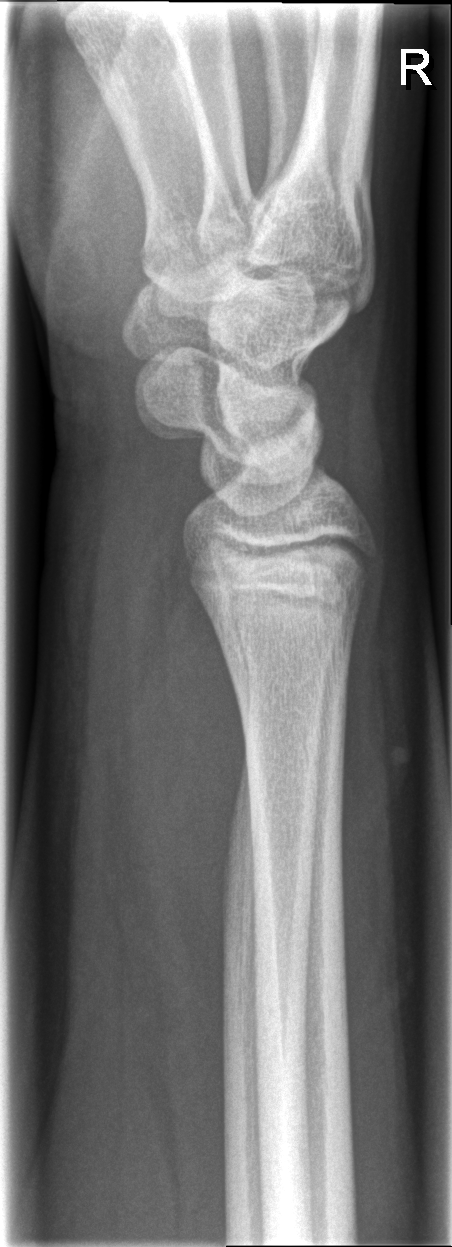

Lateral projection | right plain radiograph of the wrist | 15.1y M | index exam —
Pixel coordinates, top-left origin, xyxy.
One positive pronator fat-pad sign at 109,556,249,1108.
Fracture: none labeled.